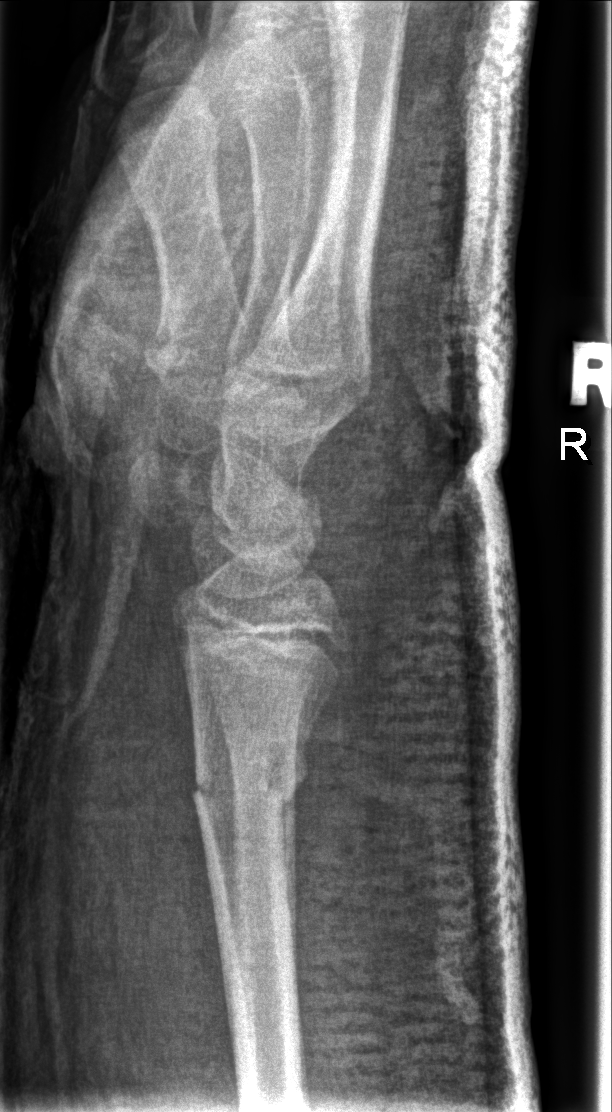

Lat projection · Rt wrist plain film —
{"fracture": "1 @ 188,732,315,833", "ao": "23r-M/3.1; 23u-E/7"}